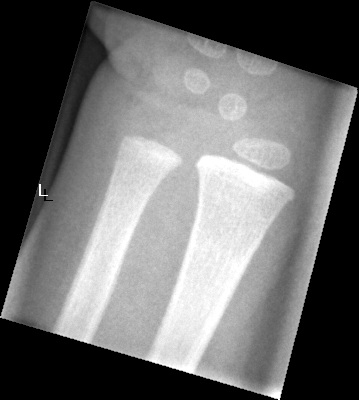
Left wrist X-ray, PA/AP projection, presentation radiograph, acquired on Siemens, 359 by 400 pixels:
* Fracture classified AO/OTA 23r-M/2.1.
* Fracture present, though not clearly seen in this view.